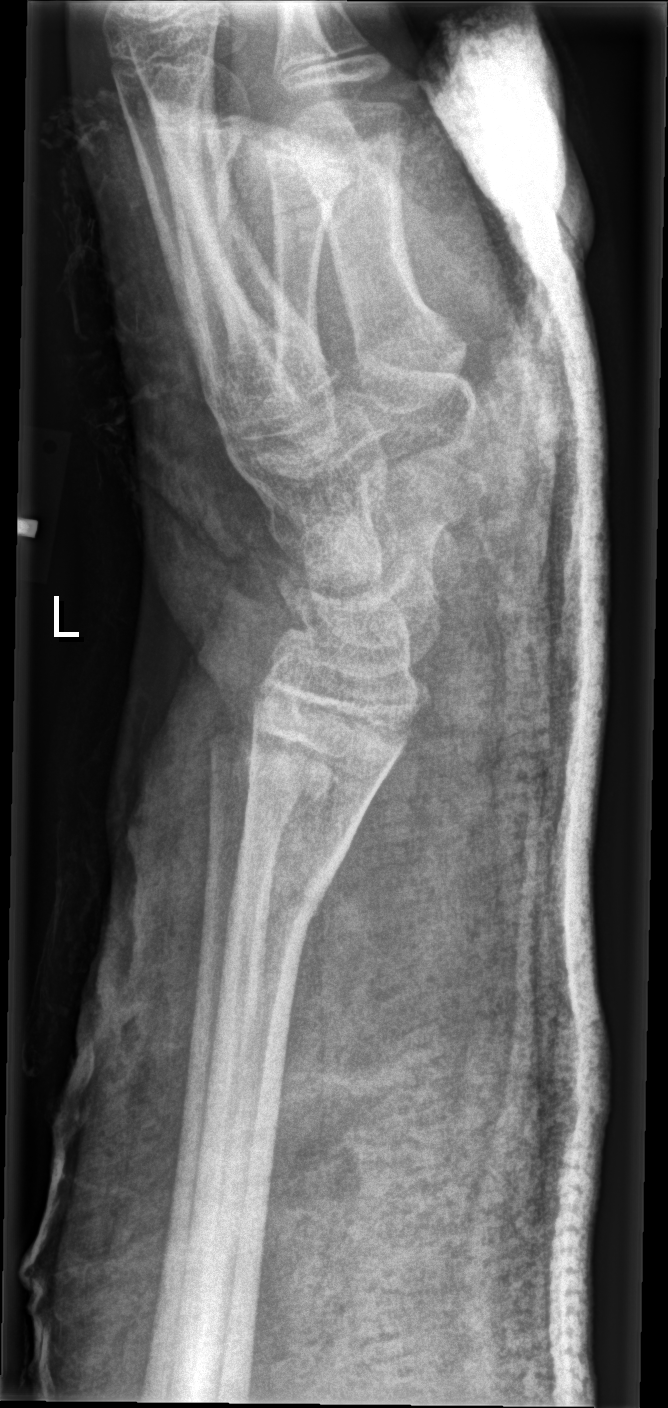
Left wrist XR · lateral view · age 13.8 y, boy —
AO/OTA: 23r-M/3.1; 23u-E/2.1
Fracture: (left=204, top=693, right=360, bottom=813) (left=215, top=863, right=336, bottom=956)